PA view, Rt wrist X-ray, 18.3y F, initial study —
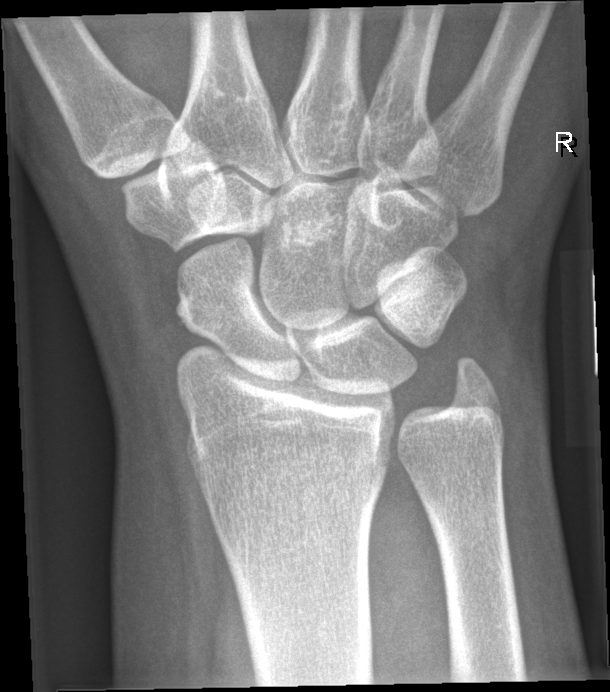
Bone fracture: none labeled